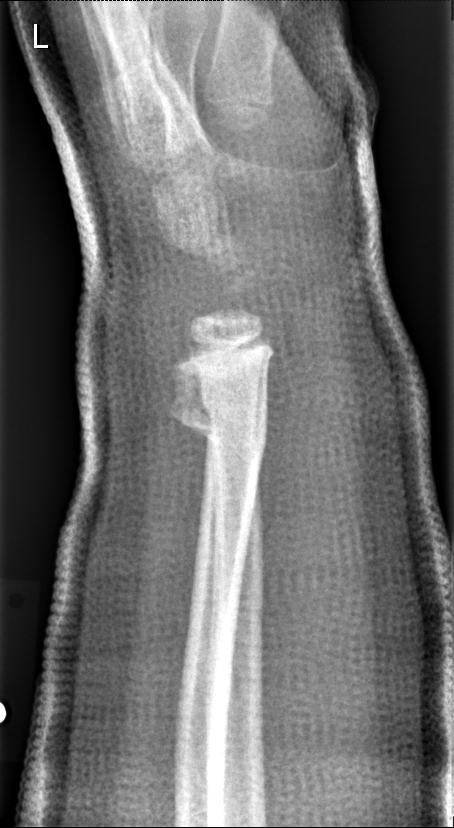
Lat projection · L wrist radiograph · 4.1-year-old female
FINDINGS: AO code 23-M/3.1. Bone fracture identified at 160 371 271 475.